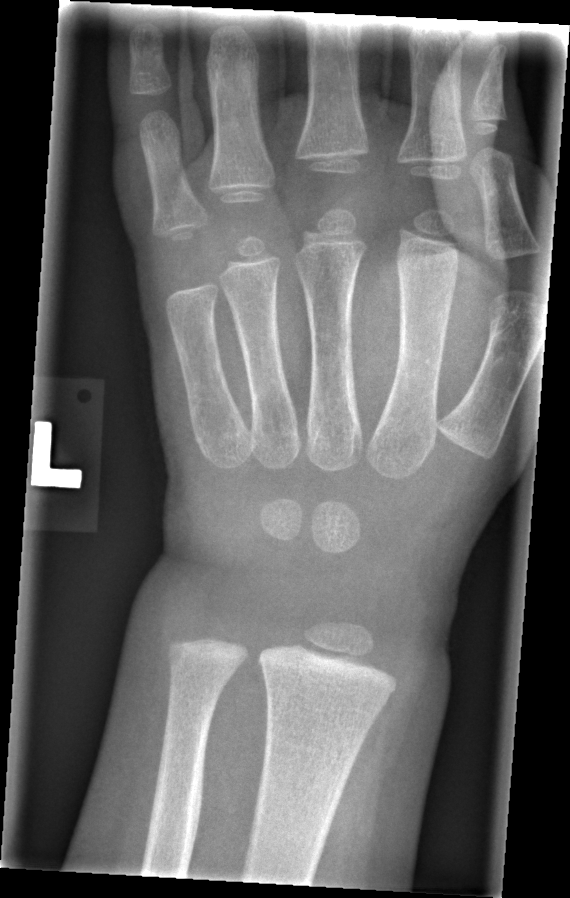
Left wrist pediatric wrist radiograph | PA/AP projection | Siemens | 82.1 mm image width.
No fracture labeled.